L pediatric wrist radiograph · PA view · follow-up study · imaged through cast

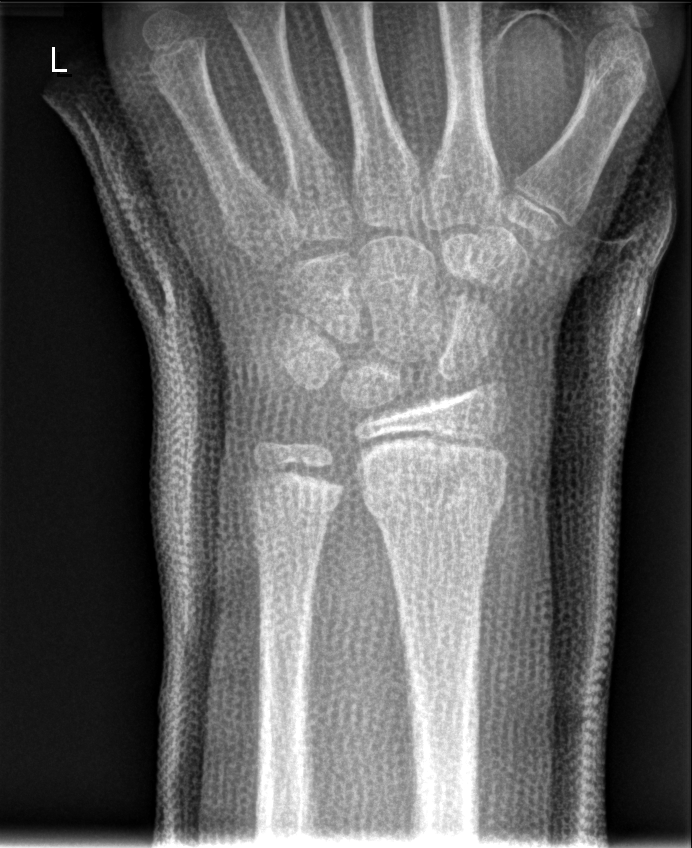
AO classification = 23r-M/2.1
Fx = (360, 455, 511, 525)